Right wrist XR; lateral projection; cast present — 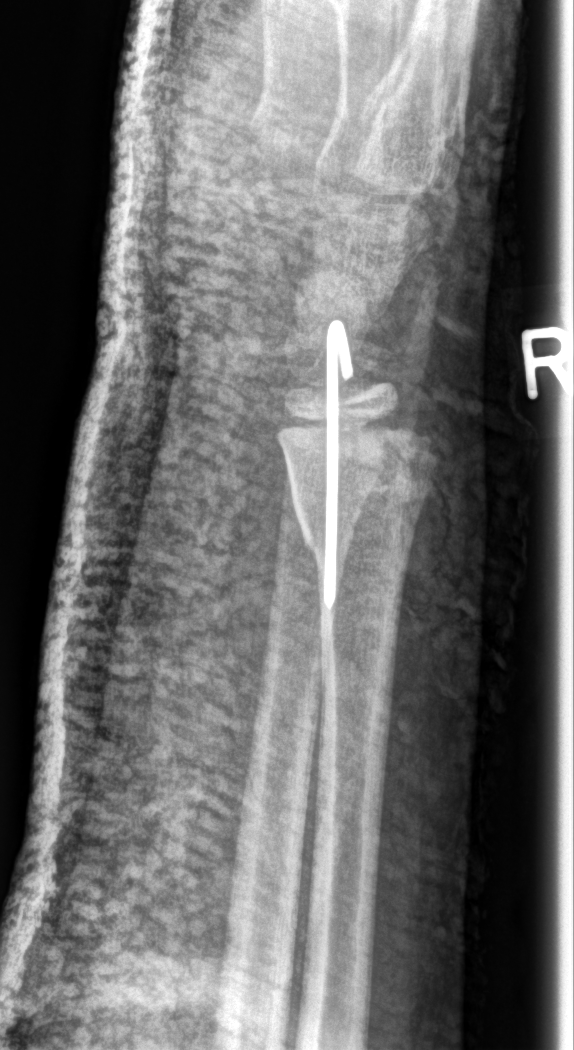 Hardware: 321,321,356,609.
Fracture identified at 273,408,442,554.